Rt wrist X-ray; posteroanterior projection; pediatric patient (boy, age 12.1); index exam; image width 88.1 mm —

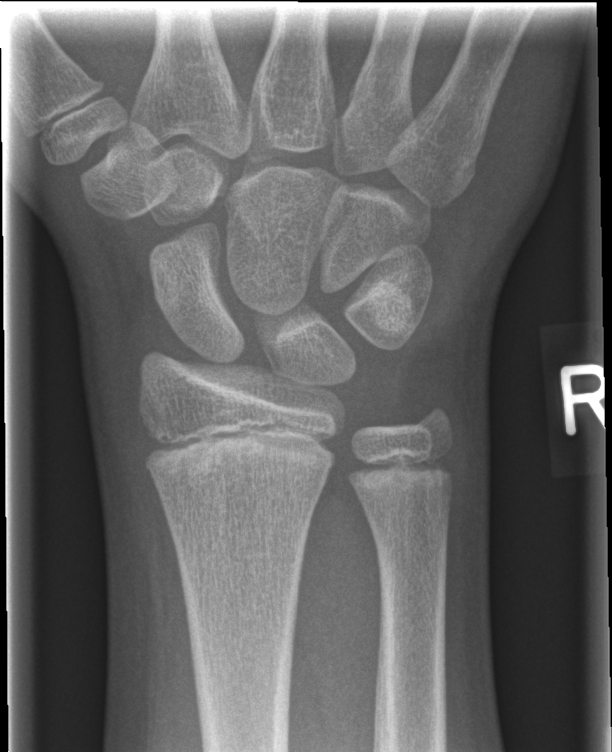

Fx = none labeled